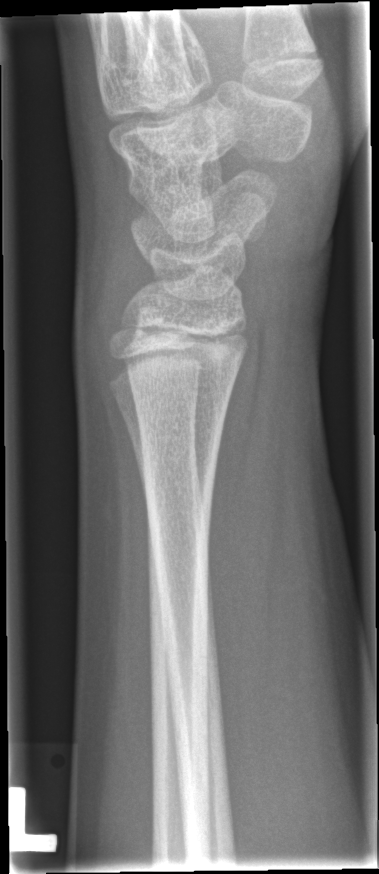

Lt wrist plain film · lat projection
Findings: No Fx annotated.